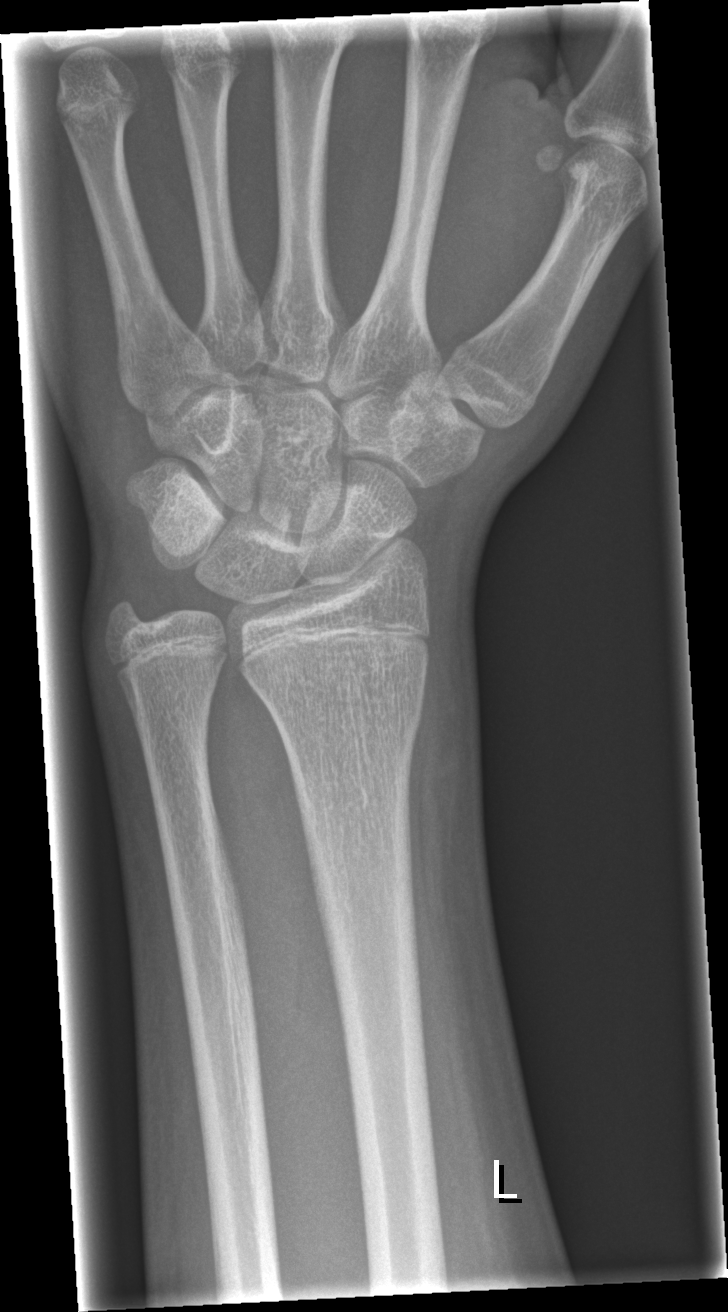

Frontal projection | left wrist radiograph | presentation radiograph —
Findings: No fracture labeled.